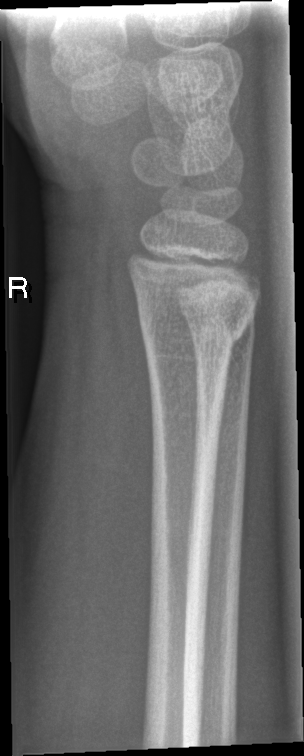

Rt wrist X-ray; lat projection; 7.1y M; acquired on Siemens.
Fracture = 1 @ bbox(140, 301, 248, 362)
AO code = 23-M/2.1